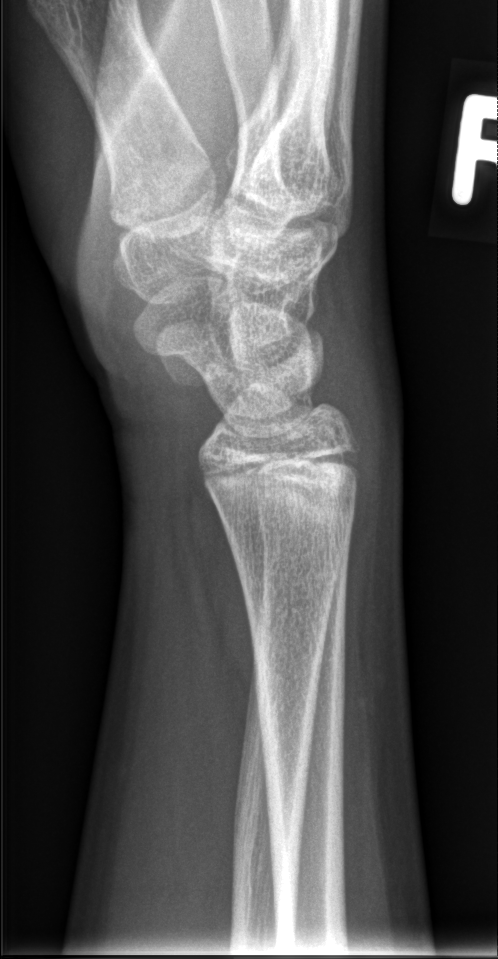
Lat | right wrist radiograph | age 12.9 y, female —
  fracture: none labeled